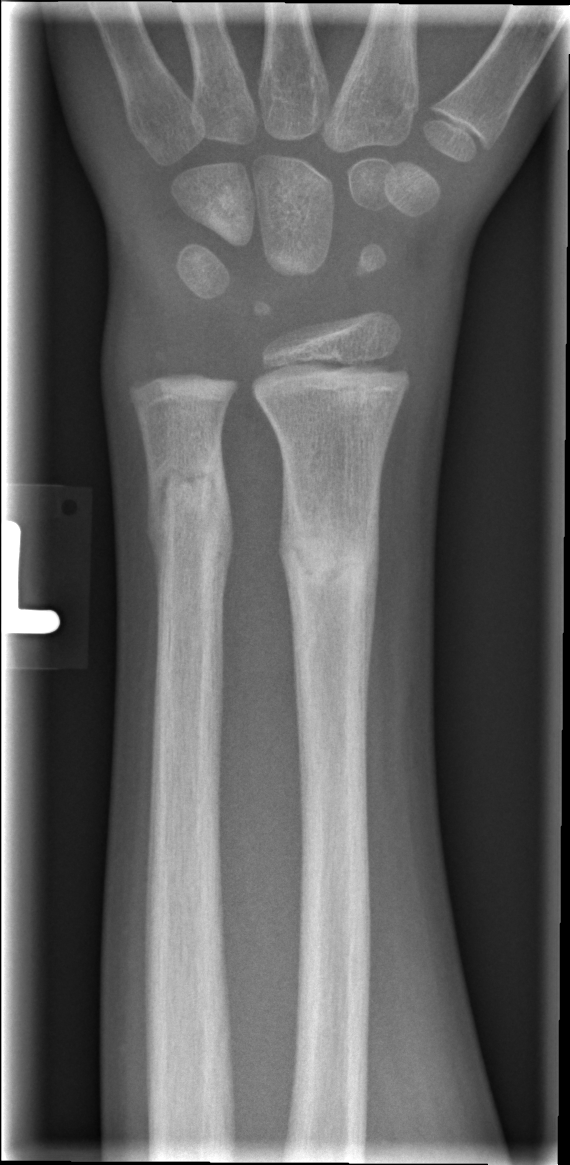
PA/AP view | left wrist radiograph | age 7.9 y, boy | acquired on Siemens | image width 82.1 mm —
AO code 23-M/3.1. Periosteal new bone — (365, 484, 381, 744) (144, 470, 171, 601) (280, 457, 294, 559). Fx identified at (275, 502, 385, 603), (142, 469, 235, 576).